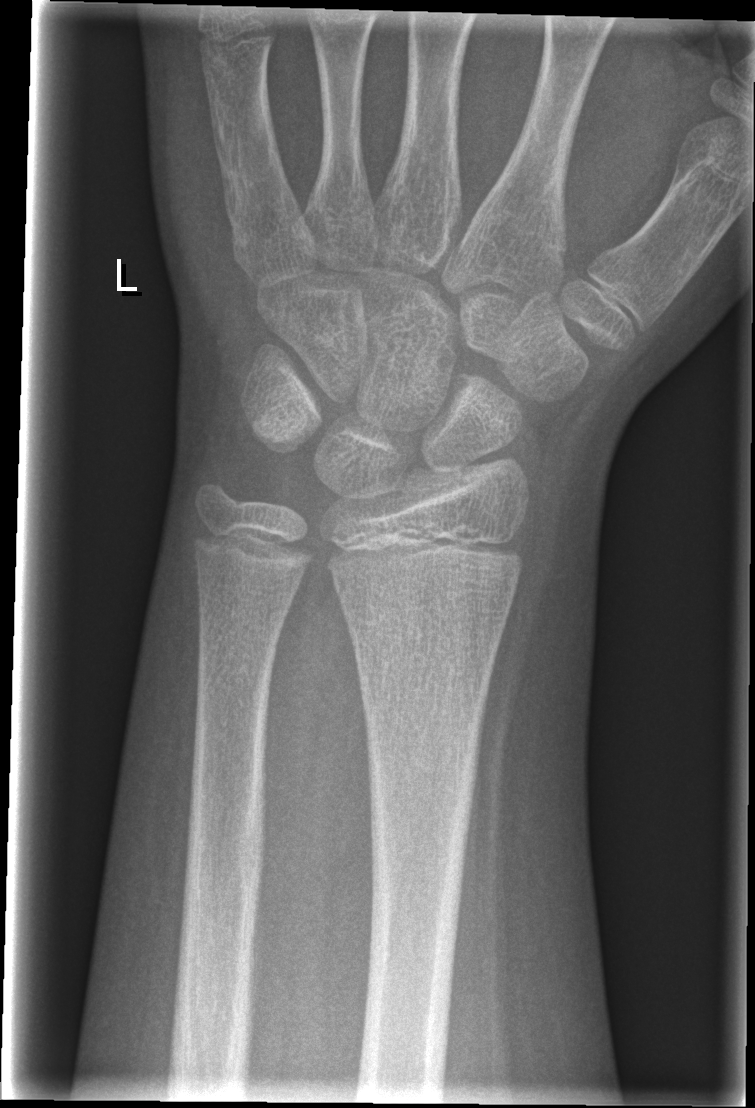
PA | L wrist X-ray | boy, 10.4 yo | subsequent exam | Siemens | 108.7 mm image width.
Osteopenia = present
Fx = none labeled